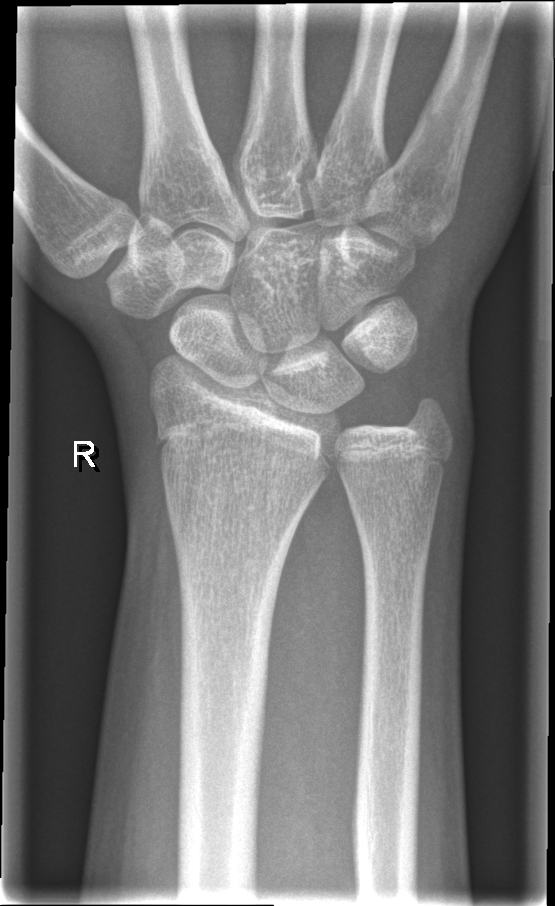
AP · Rt wrist radiograph · index exam:
{
  "fracture": "none labeled"
}